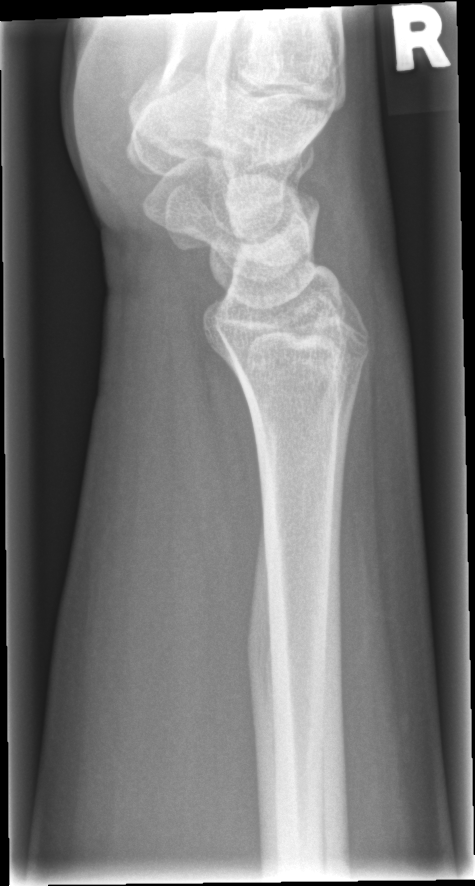 Lat view, right pediatric wrist radiograph, 16.9y F, index exam, image size 475x886:
FINDINGS — No Fx annotated.